Right wrist pediatric wrist radiograph · PA/AP projection · boy, 10.3 yo · initial study —
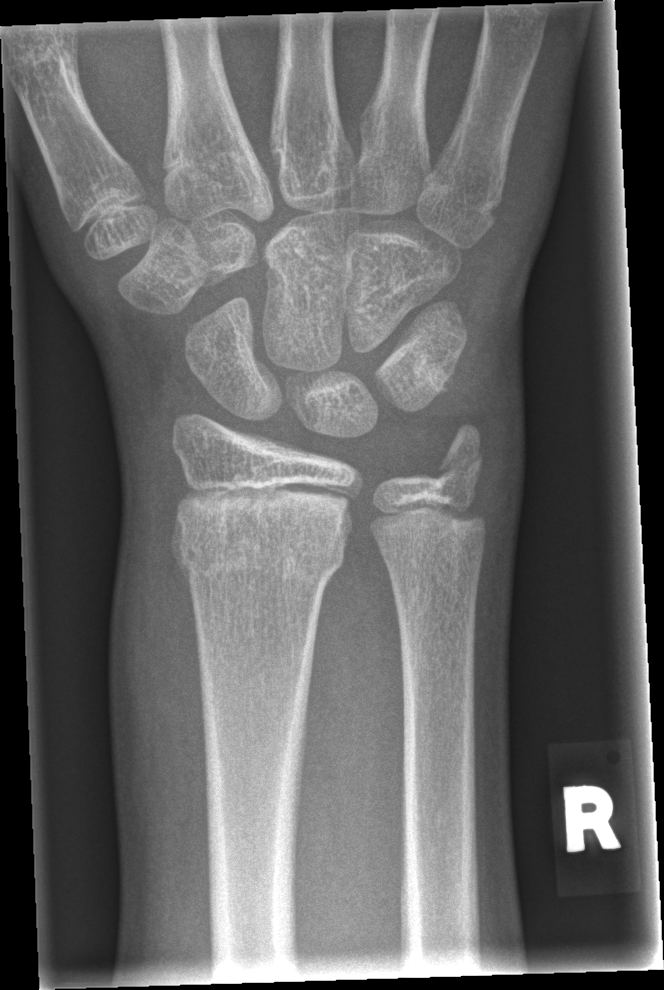
- Boxes as x1,y1,x2,y2 (top-left / bottom-right, pixel units).
- Two Fx at [x1=167, y1=475, x2=357, y2=590]; [x1=430, y1=422, x2=491, y2=495].